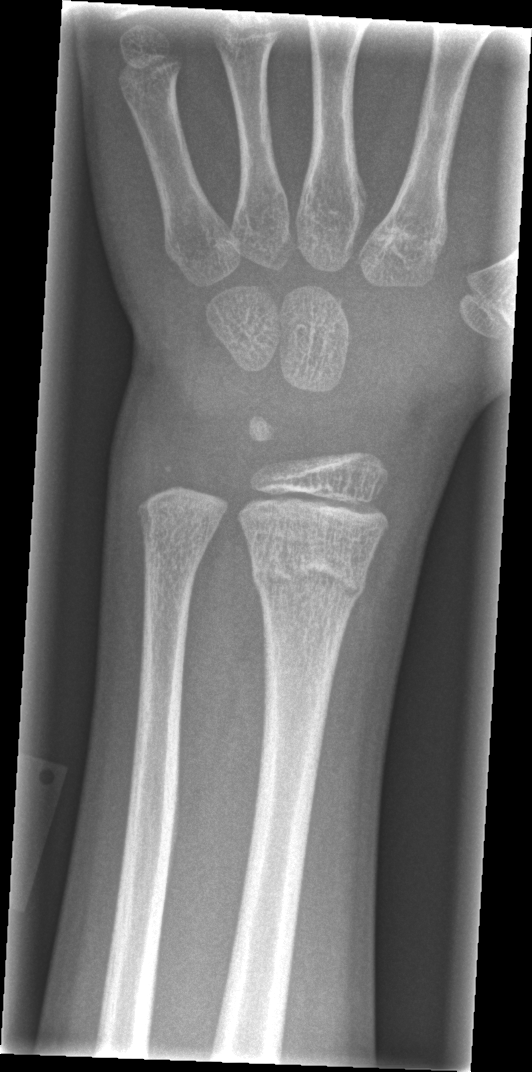 Left wrist radiograph, posteroanterior projection, 9.8y M —
Q: Fracture present?
A: Fracture — [x1=247, y1=539, x2=377, y2=613]
Q: AO code?
A: Fracture classified AO/OTA 23r-M/2.1